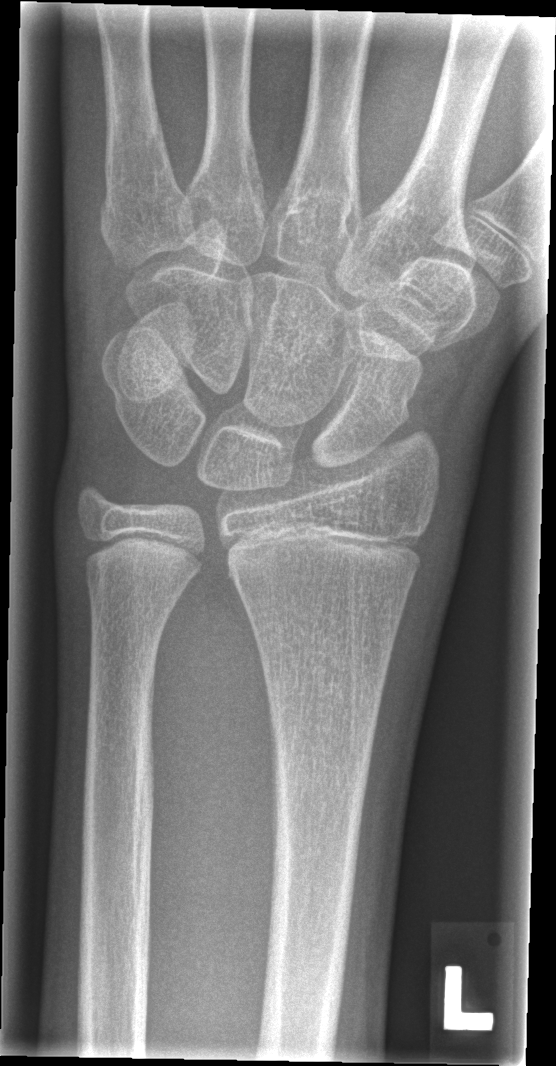

Left wrist radiograph; frontal projection; pediatric patient (boy, age 13.3); Siemens —
• No fracture labeled.